Lateral · L wrist radiograph · index exam · 393 x 802 px:
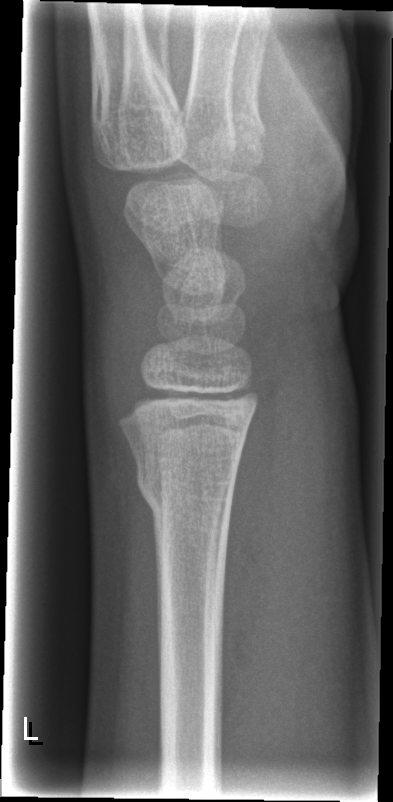 AO/OTA: 23r-M/2.1
Fx: [x1=132, y1=449, x2=238, y2=518]